L wrist X-ray · frontal view · 11.9y M · Siemens
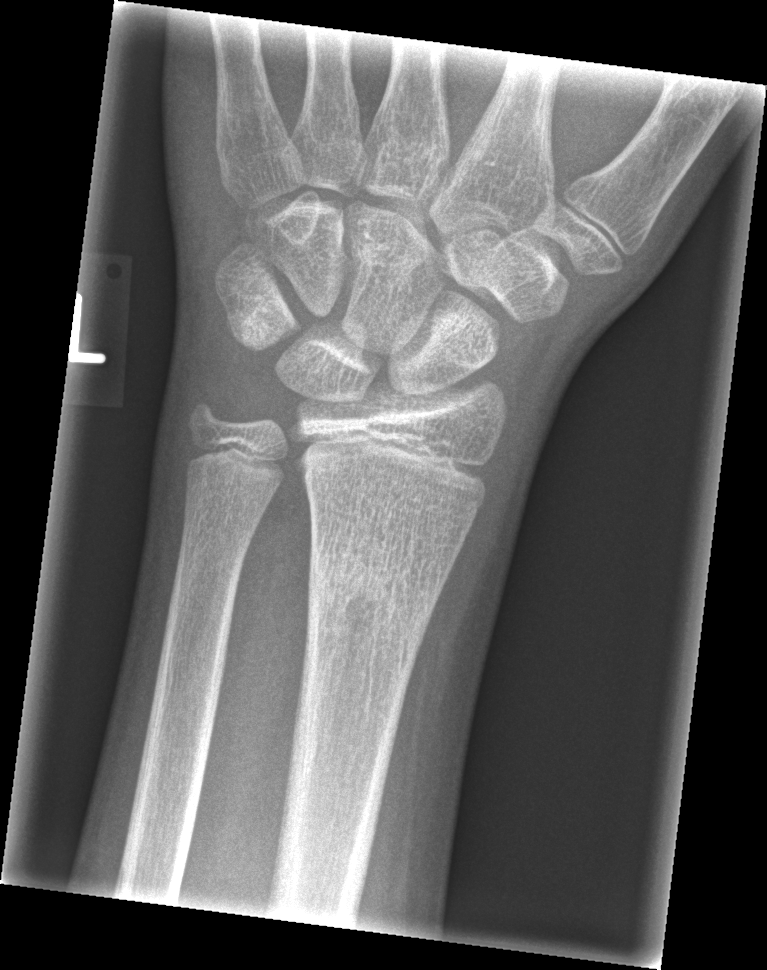 • AO code 23r-M/2.1.
• Fx: 307,549,438,664.